Lat · Rt plain radiograph of the wrist · boy, 13.1 yo · findings marked uncertain by the reading radiologist · 776 by 1282 pixels.
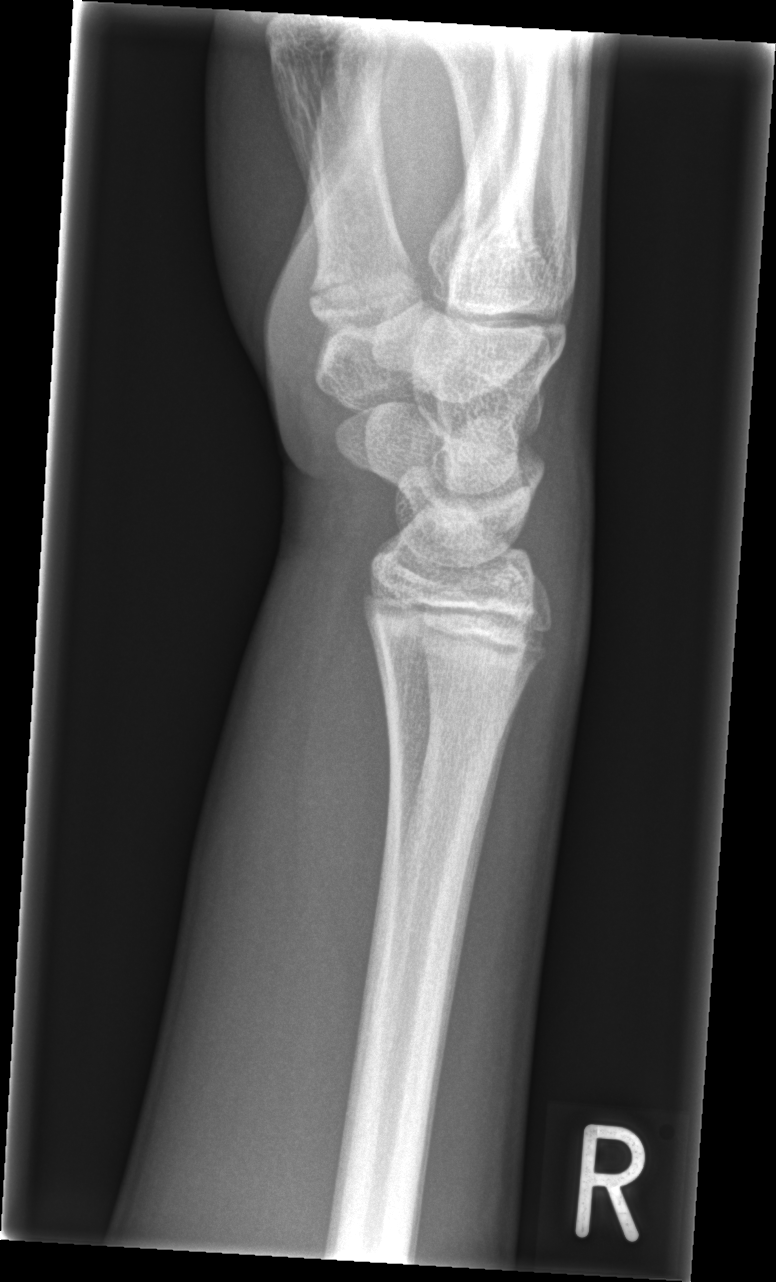 Positive pronator fat-pad sign: bbox(294, 577, 398, 1007)
Fx: bbox(363, 602, 554, 686)